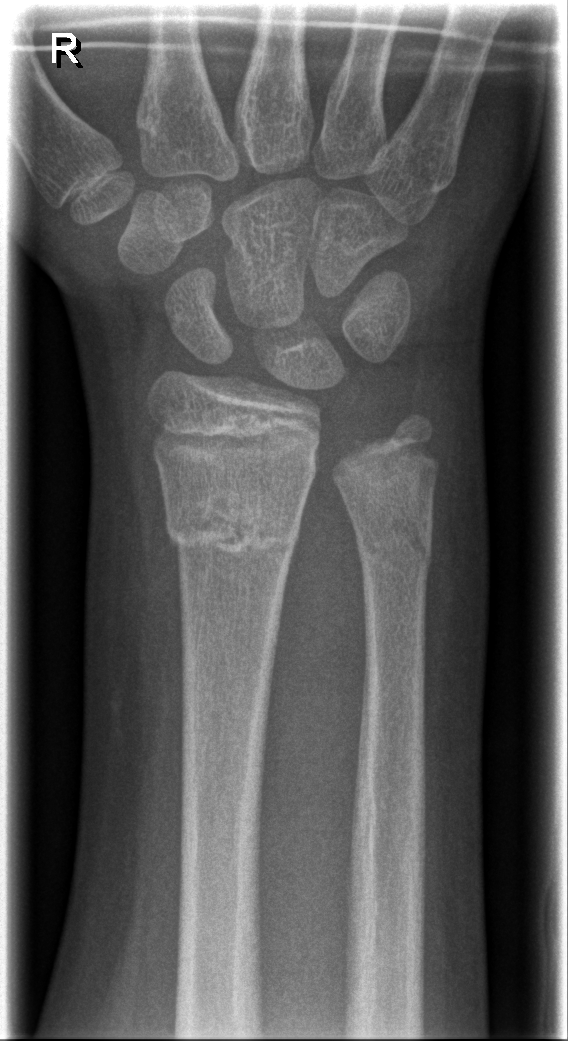
R wrist XR, PA.
* Fx identified at [162, 486, 301, 560]; [353, 512, 434, 568].